Left wrist plain radiograph of the wrist | lateral projection | index exam:

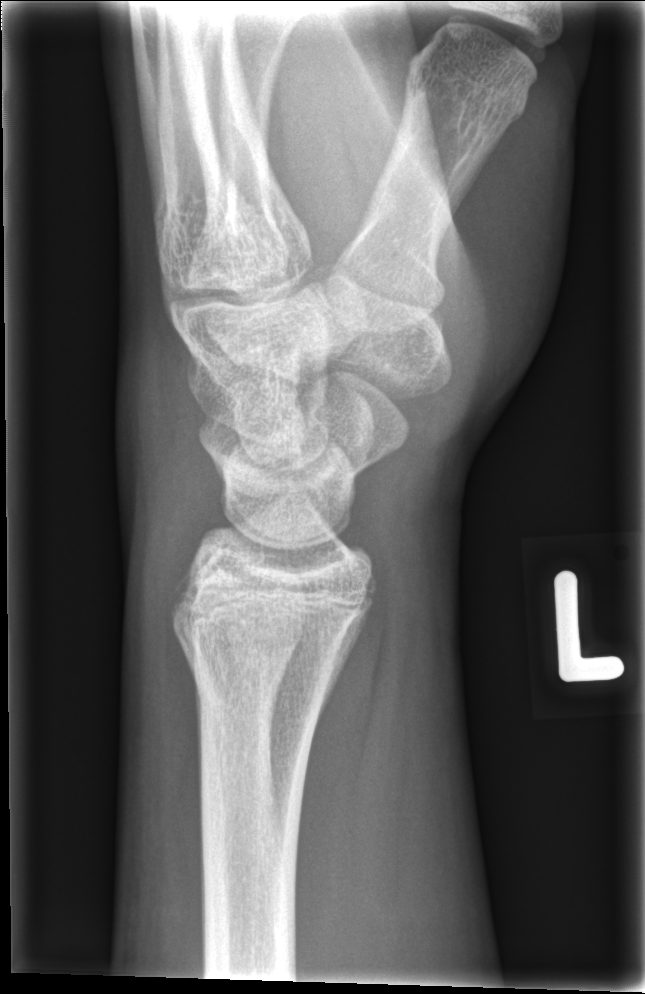
Findings: (bounding boxes in image-pixel xyxy) AO code 23r-M/2.1. Bone fracture: [x1=169, y1=592, x2=365, y2=701]. Soft tissue abnormality identified at [x1=96, y1=318, x2=220, y2=583].